Lateral projection; Rt wrist plain film; pediatric patient (male, age 16.2); presentation radiograph; image 75.2 mm wide.

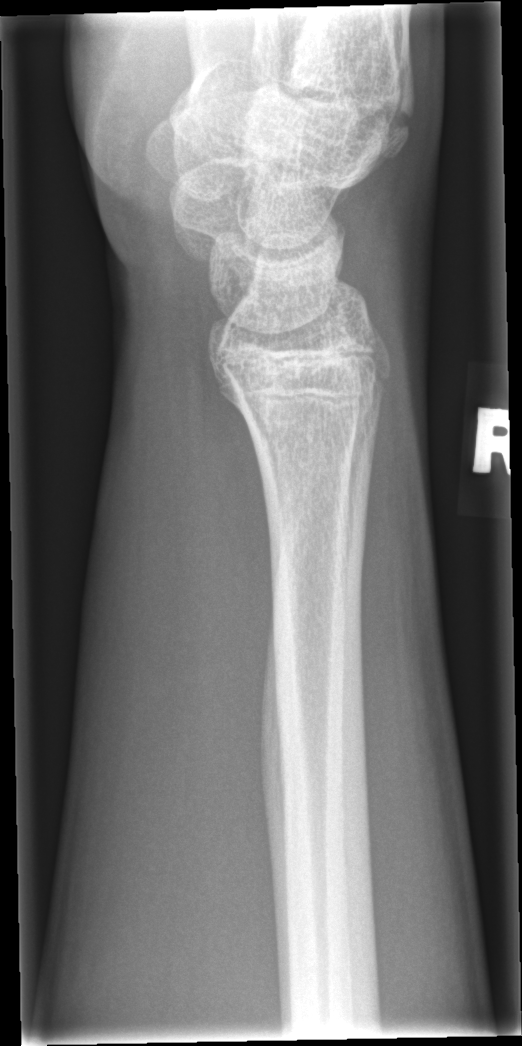

No fracture annotation.